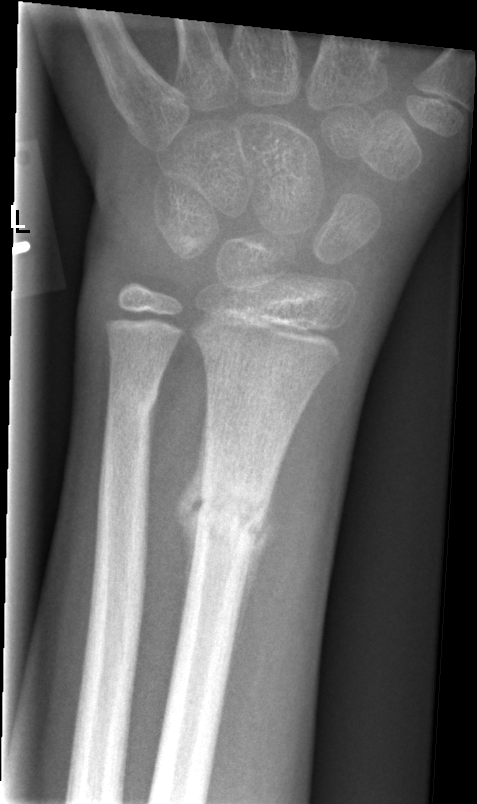

Left wrist X-ray; AP projection; pediatric patient (female, age 8.6); detector: Siemens:
• Decreased bone density (osteopenia).
• Two Fx at [x1=189, y1=471, x2=268, y2=552]; [x1=104, y1=381, x2=161, y2=434].
• AO code 23r-M/3.1; 23u-M/2.1.
• Periosteal thickening — [x1=227, y1=464, x2=279, y2=688]; [x1=171, y1=397, x2=208, y2=644]; [x1=144, y1=376, x2=161, y2=520].